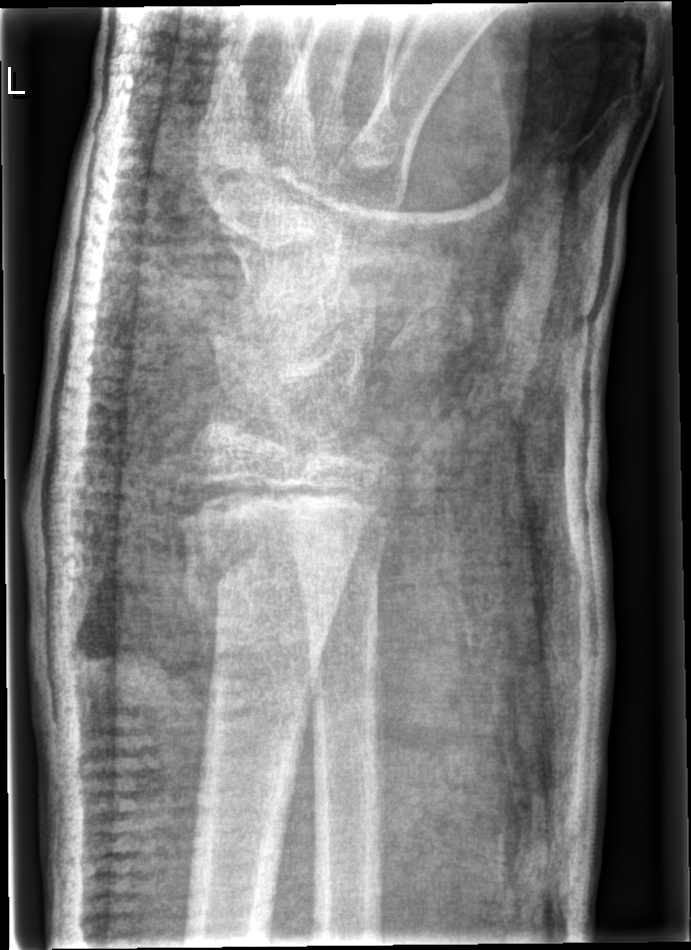 Left wrist XR · lateral projection · pediatric patient (boy, age 12.4)
Boxes as x1,y1,x2,y2 (top-left / bottom-right, pixel units). Fracture classified AO/OTA 23r-M/3.1; 23u-M/2.1; 23u-E/7. Fracture: (left=178, top=520, right=357, bottom=635); (left=285, top=533, right=389, bottom=601).